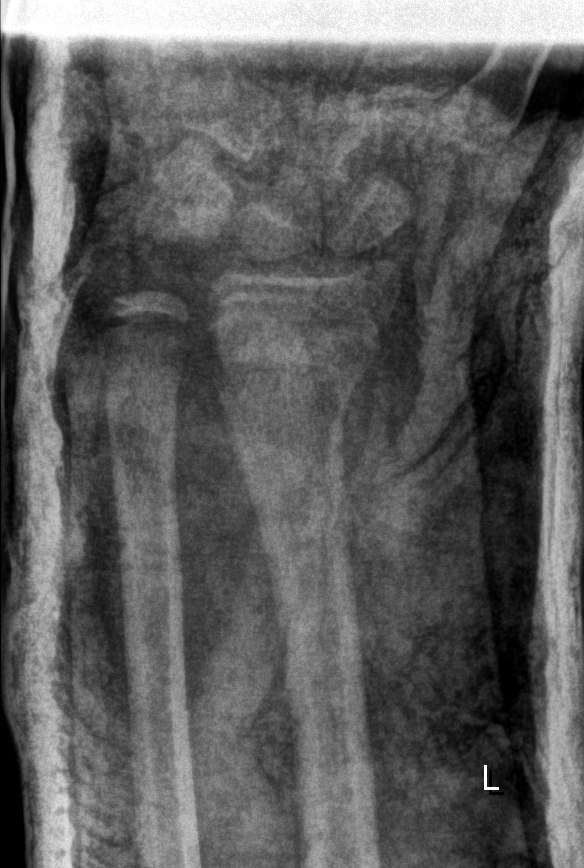

PA projection · left pediatric wrist radiograph · female, 10.9 yo · imaged through cast:
Bone fracture identified at [205, 303, 389, 396], [85, 250, 146, 312]. AO code 23r-M/3.1; 23u-E/7.